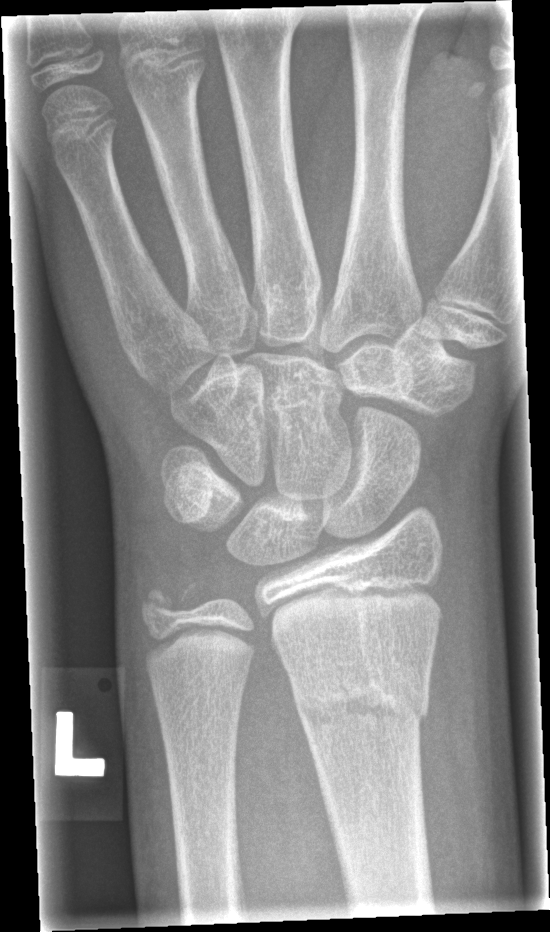
Left wrist XR; PA/AP projection; pediatric patient (female, age 11.3) —
Fx: (left=289, top=668, right=434, bottom=739); (left=137, top=580, right=201, bottom=621)
AO code: 23r-M/3.1; 23u-E/7